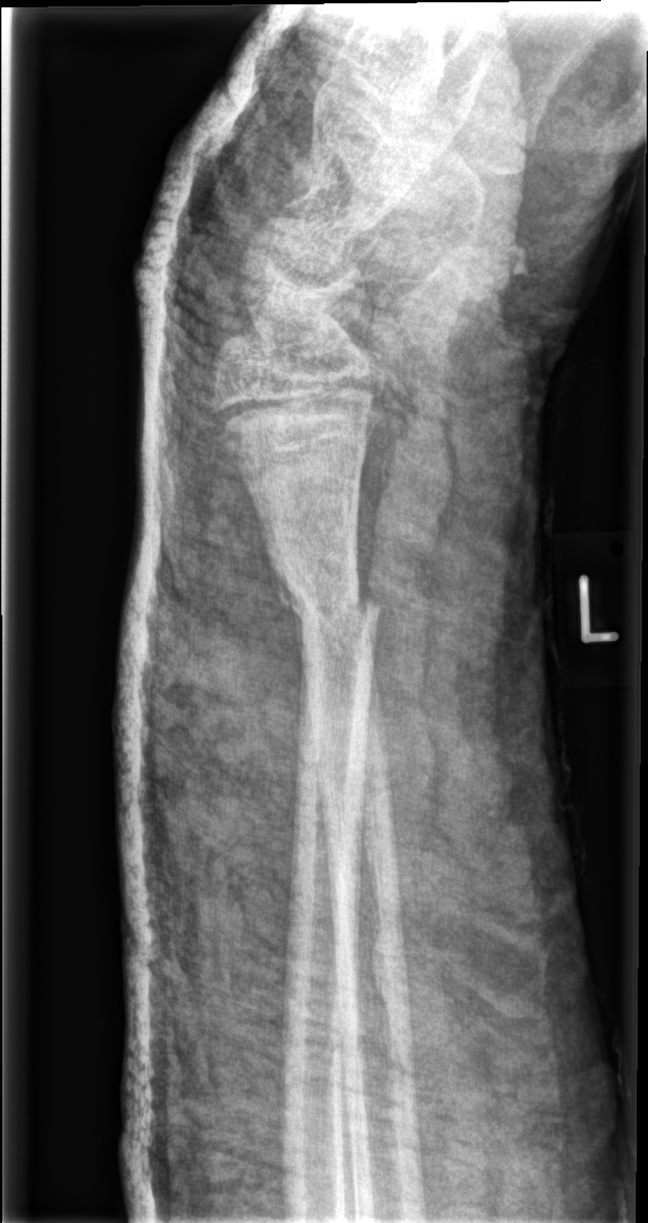

Left wrist X-ray | lat | subsequent exam | in cast | 648 x 1223 px —
(bounding boxes in image-pixel xyxy)
Fracture = 1 @ [x1=272, y1=569, x2=384, y2=649]